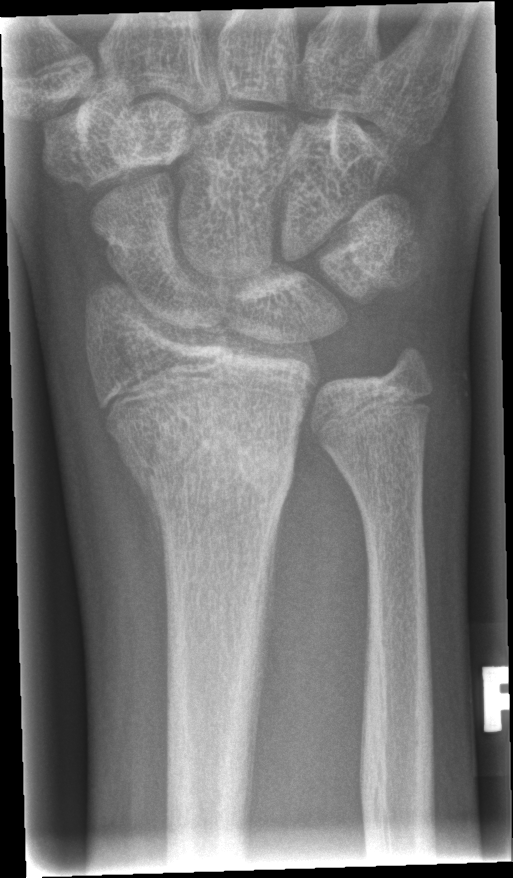

Right wrist pediatric wrist radiograph · posteroanterior · detector: Siemens · image size 513x878 —
* Fracture — [x1=114, y1=397, x2=297, y2=516].